Rt wrist radiograph | frontal view | male, 7.5 yo | image width 81.9 mm:
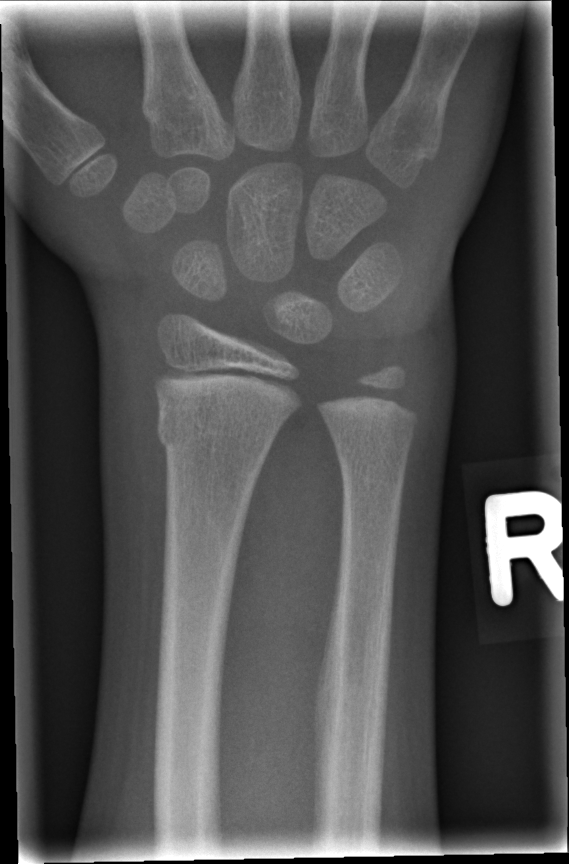 # pixel coordinates, top-left origin, xyxy
fracture: (left=155, top=408, right=278, bottom=472)
ao: 23r-M/2.1